PA projection · left wrist radiograph · 7.8-year-old girl · index exam. 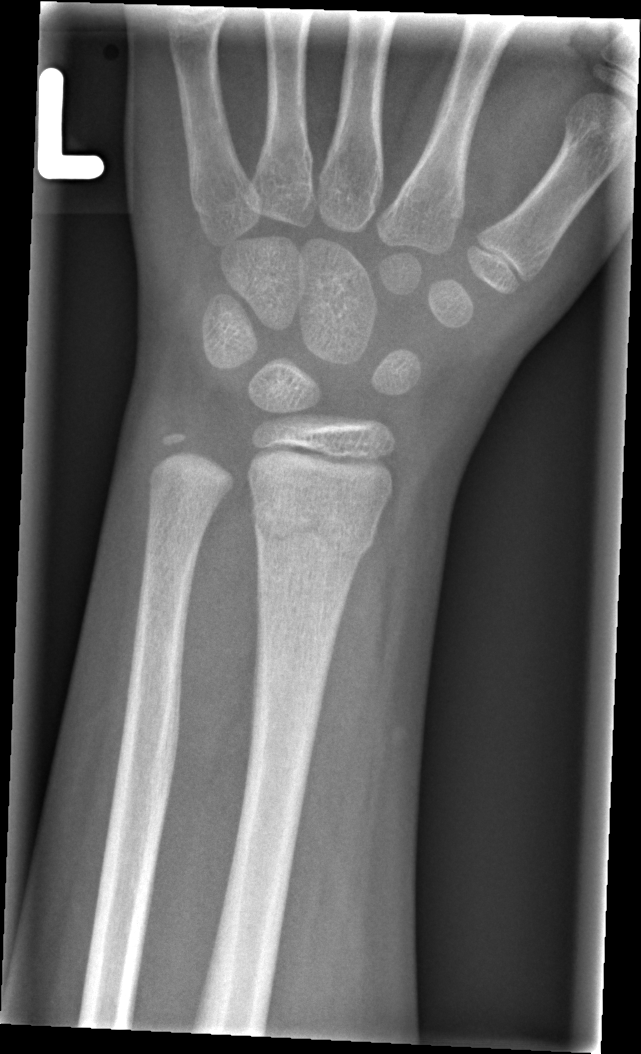

* Fx identified at [x1=247, y1=496, x2=379, y2=568].